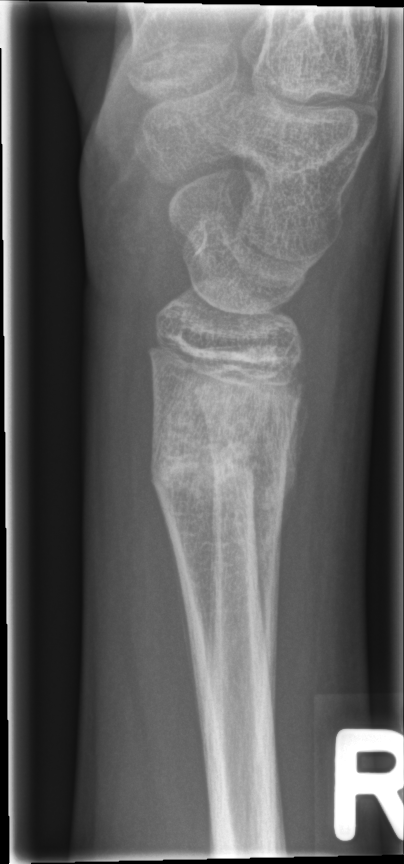 Lat view · Rt pediatric wrist radiograph · 14.7-year-old male · subsequent exam · image 58.2 mm wide:
{"periostealreaction": "1 @ [x1=279, y1=393, x2=310, y2=545]", "fracture": "[x1=148, y1=392, x2=300, y2=499]", "ao": "23r-M/3.1; 23u-E/7"}